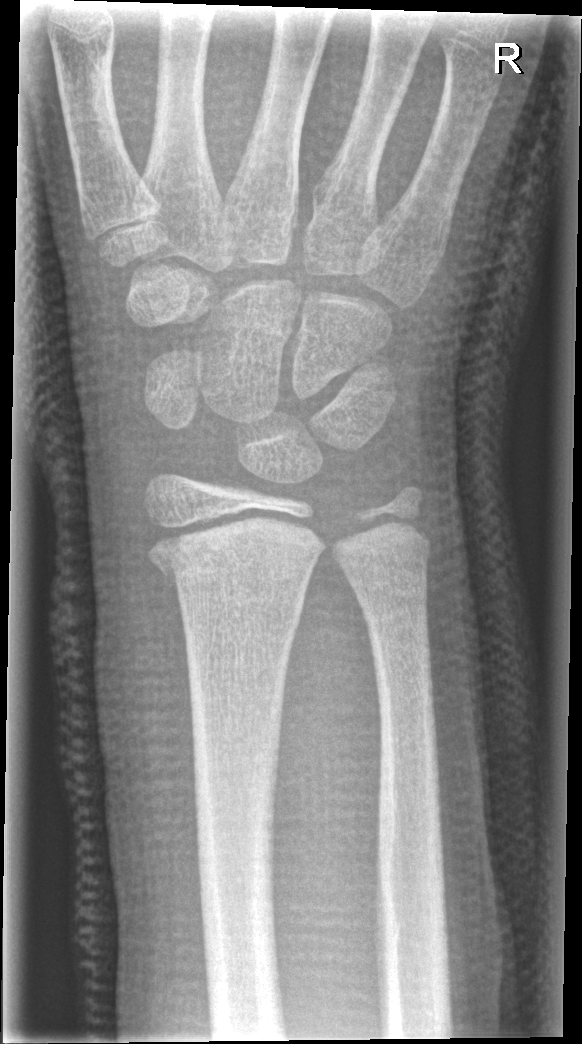
Rt pediatric wrist radiograph · frontal view · 83.8 mm image width
Fx: [x1=145, y1=518, x2=321, y2=589]